Right wrist X-ray · PA view · Siemens:

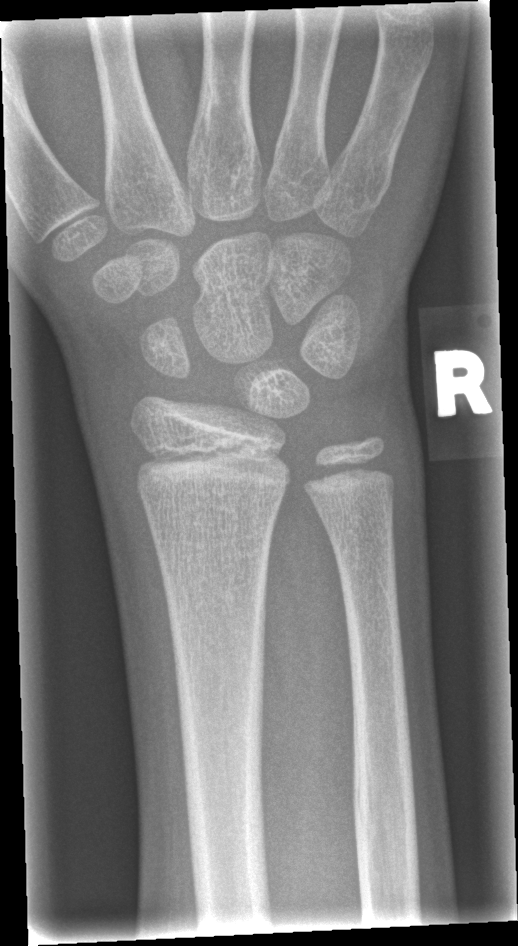

Q: Locate any fractures.
A: No fracture labeled